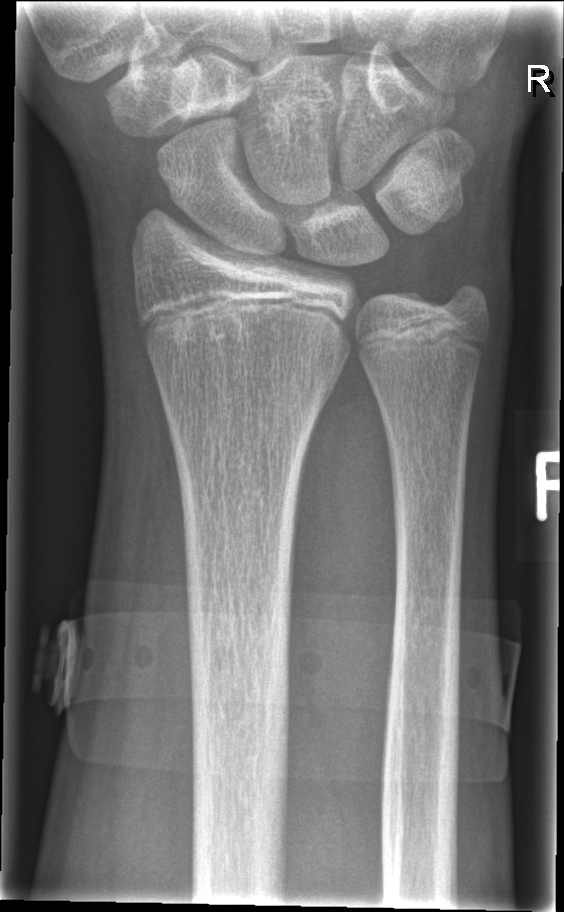

Rt wrist plain film · posteroanterior · pediatric patient (boy, age 17.8) —
Q: Any fracture seen?
A: Fx: none